Right pediatric wrist radiograph | AP | acquired on Siemens:
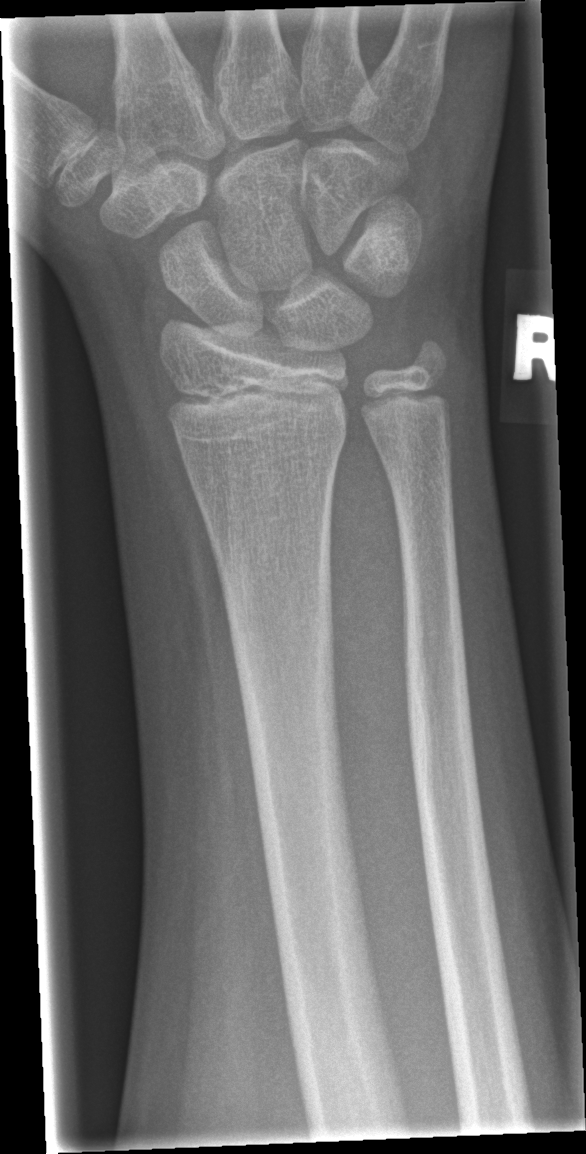
Fx: none labeled